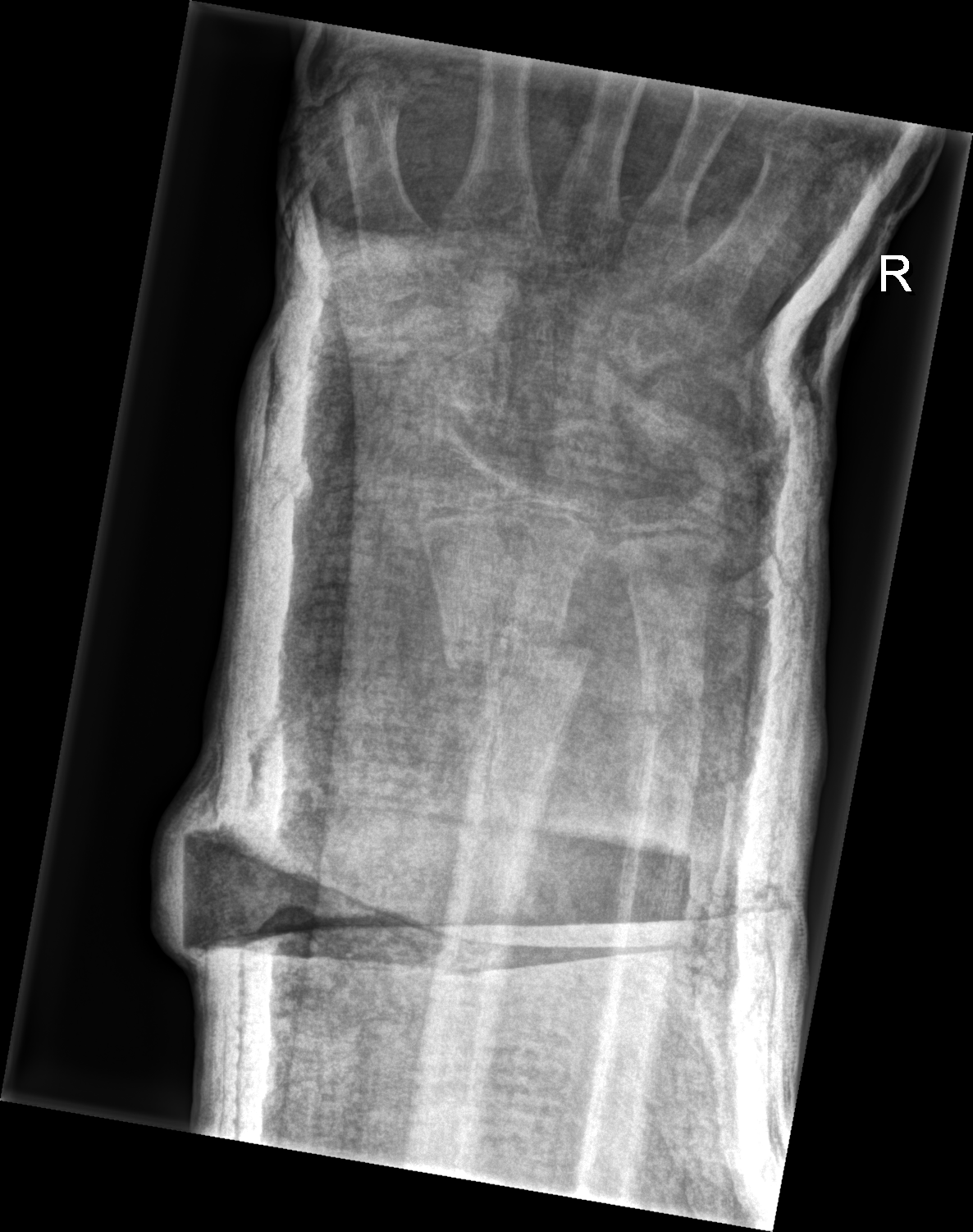 Posteroanterior projection | R pediatric wrist radiograph | cast in situ | acquired on Siemens
Coordinates are [x1, y1, x2, y2] in image pixels.
Bone fracture: [436, 607, 598, 688] [637, 685, 710, 737].